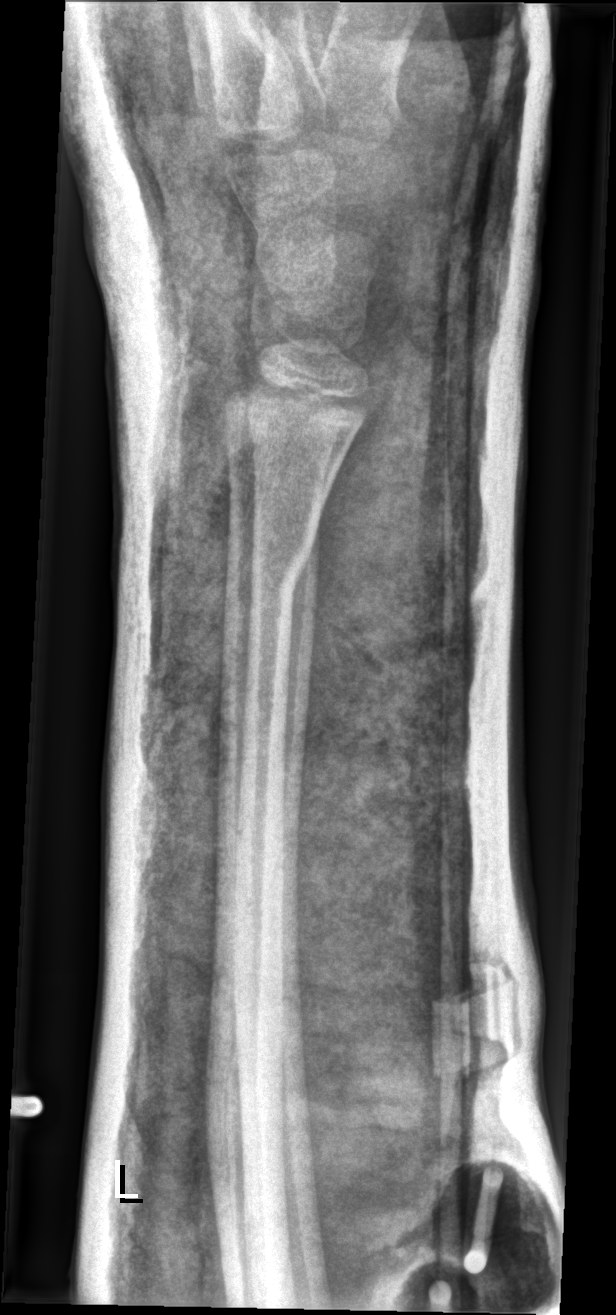

Lat projection · left pediatric wrist radiograph · 88.7 mm image width · image size 616x1315
- AO code 23r-M/2.1; 22u-D/2.1.
- Fracture: [x1=225, y1=539, x2=319, y2=604].